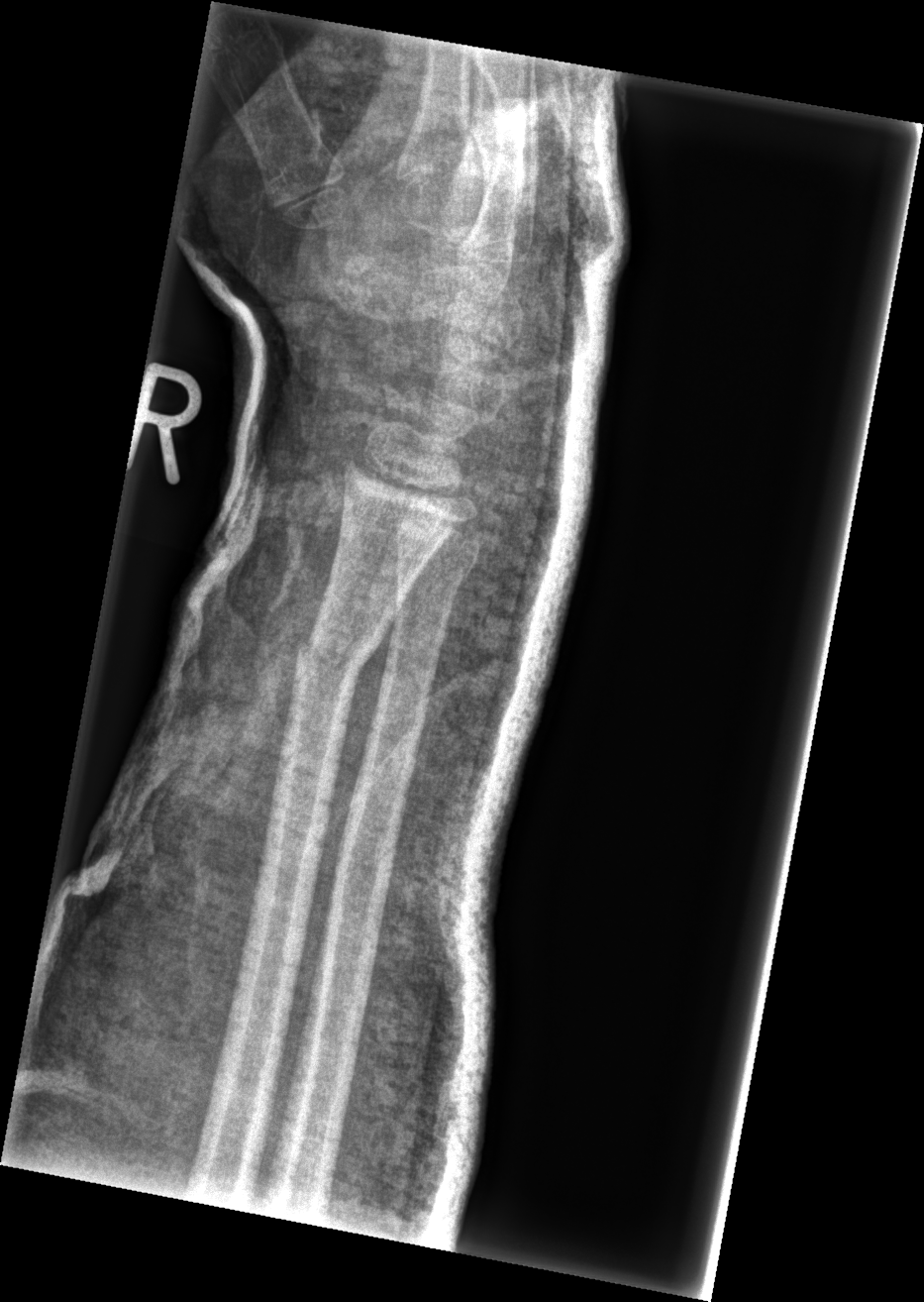
Lateral projection, right plain radiograph of the wrist, pediatric patient (male, age 8.4), subsequent exam, imaged through cast.
Bounding boxes in image-pixel xyxy.
Fx — 283,620,377,690 | 386,540,481,606.
AO code 23r-M/3.1; 23u-M/2.1.